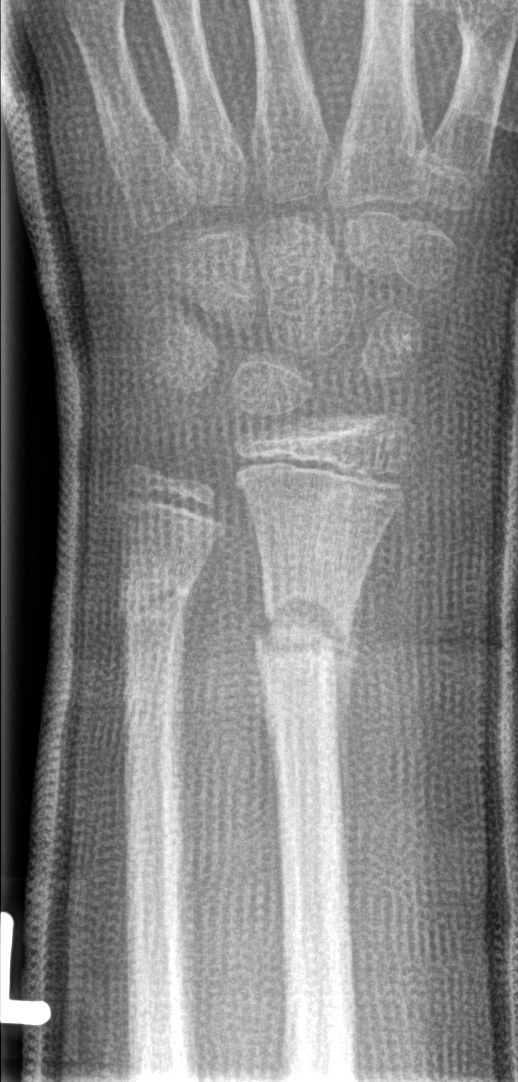 Left pediatric wrist radiograph; PA view; 10y M; 518x1082.
Findings: (coordinates are [x1, y1, x2, y2] in image pixels) AO/OTA classification: 23-M/3.1. Periosteal new bone — (336, 566, 368, 850) (249, 504, 271, 644). Fx identified at (247, 574, 357, 670) (114, 567, 193, 630).